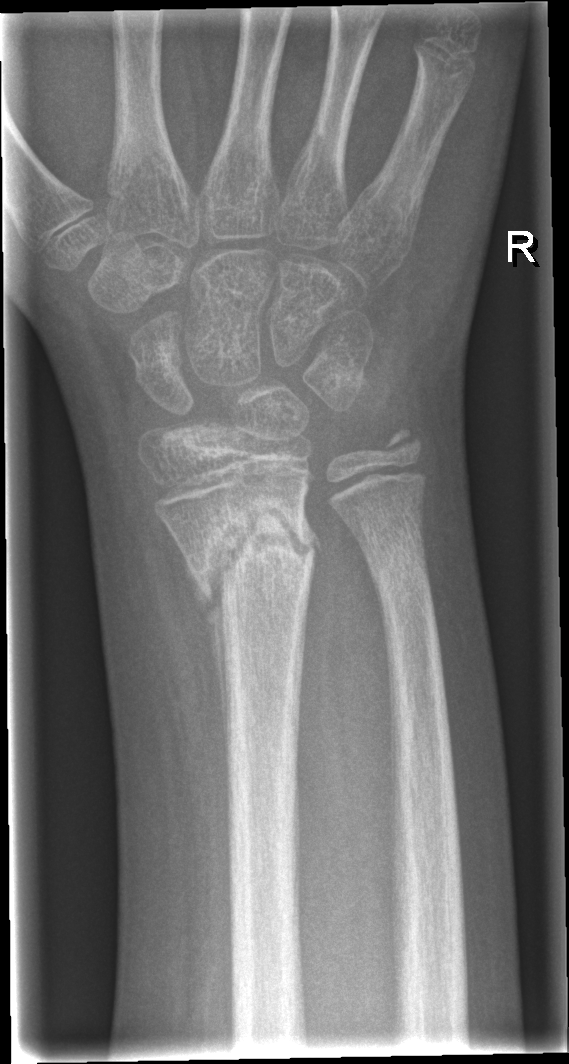 AP · right plain radiograph of the wrist · pediatric patient (male, age 10.9) · image width 81.9 mm
(bounding boxes in image-pixel xyxy)
fracture = 3 @ 184,498,322,616; 365,530,436,600; 372,415,431,467
AO code = 23-M/3.1; 23u-E/7
periosteal new bone = 1 @ 182,550,229,794